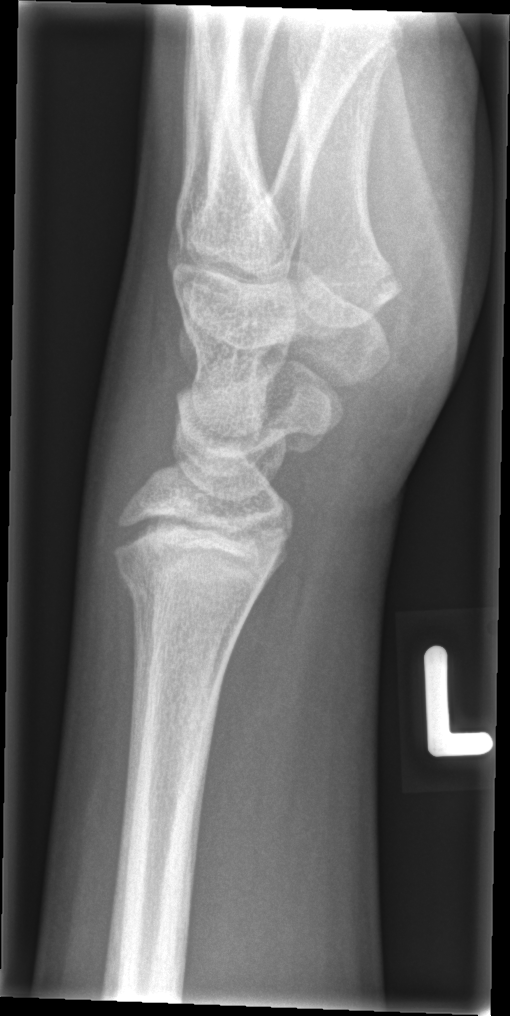 Left wrist X-ray | lat projection —
FINDINGS: One bone fracture at <110,516>-<289,606>.